Lat projection | left wrist radiograph | 83.8 mm image width.

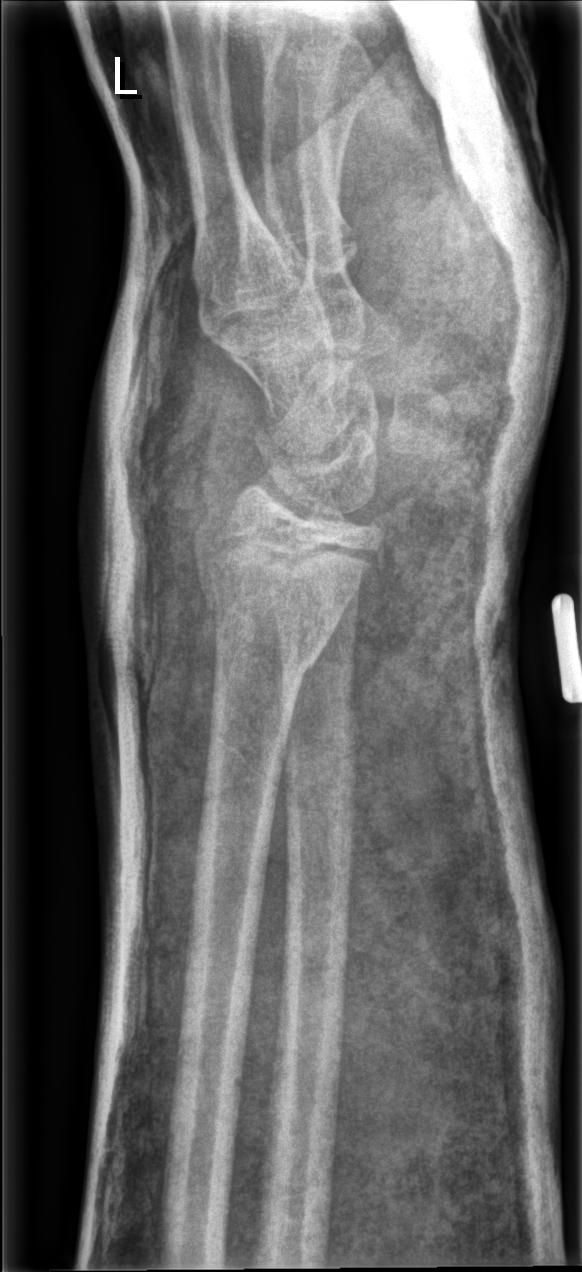 One fracture at <206,571>-<337,677>.
Fracture classified AO/OTA 23r-M/3.1.